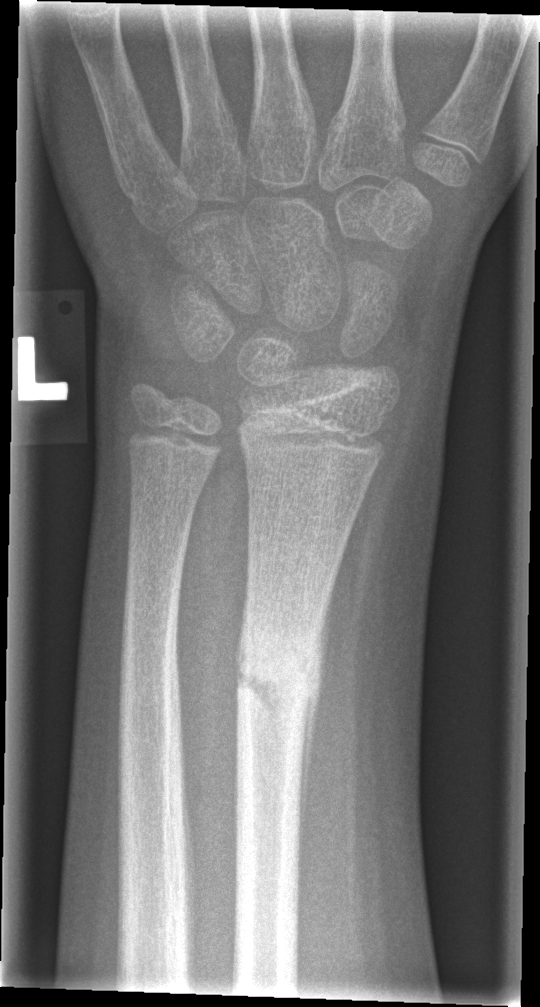

Left wrist XR | frontal view | acquired on Siemens —
- Bounding boxes in image-pixel xyxy.
- One periosteal new bone at (left=299, top=599, right=327, bottom=866).
- Osteopenic.
- Fracture classified AO/OTA 22r-D/2.1.
- Bone fracture: (left=230, top=607, right=328, bottom=739).